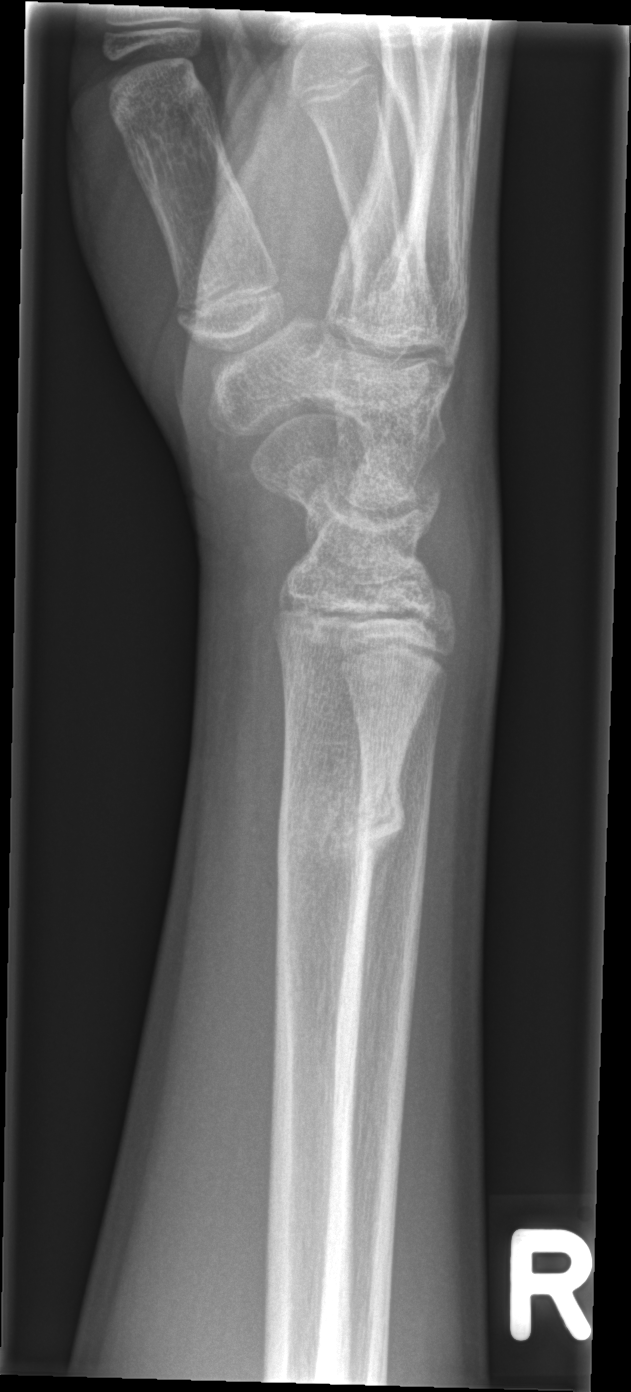
R plain radiograph of the wrist | lateral view | pediatric patient (boy, age 13.2) | subsequent exam | image width 90.9 mm —
Periosteal new bone: 1 @ [x1=357, y1=828, x2=402, y2=1025]
Fracture: [x1=271, y1=770, x2=409, y2=871]